Lateral view; left wrist X-ray; age 15.1 y, boy; presentation radiograph; detector: Siemens
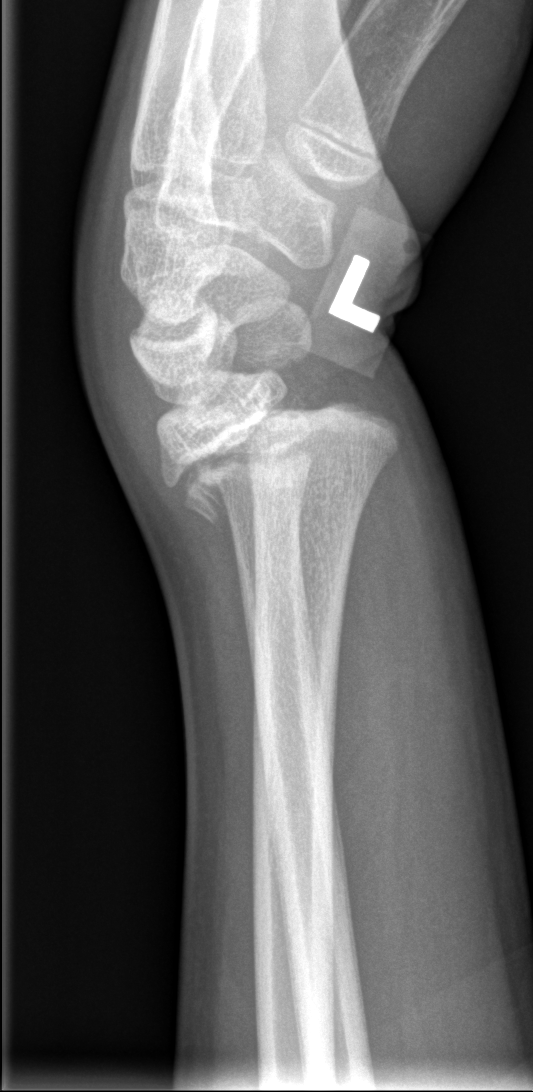   # bounding boxes in image-pixel xyxy
  fracture: 1 @ 160,385,404,528
  pronatorsign: 319,434,426,922
  ao: 23r-E/2.1; 23u-E/7